Left wrist plain film | AP:

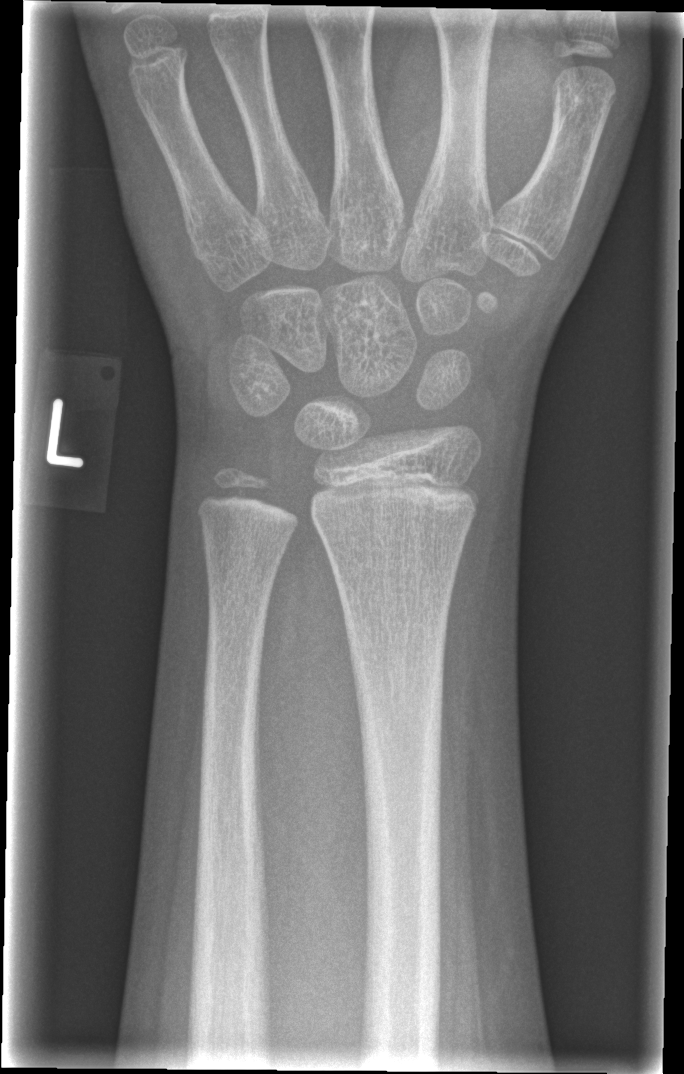 Fracture: none labeled.